Lat view | Rt wrist X-ray | 388 by 647 pixels —
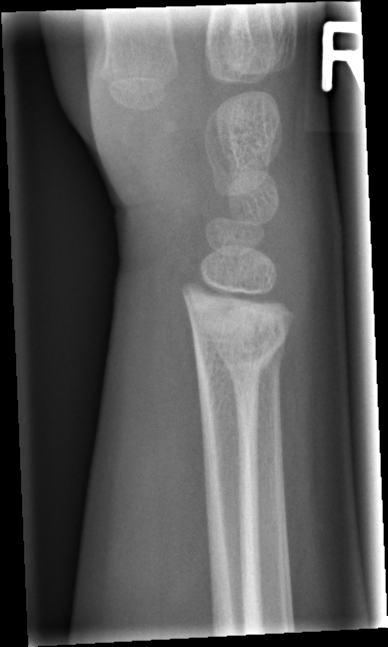 FINDINGS: Bone fracture identified at <185,318>-<289,395>.